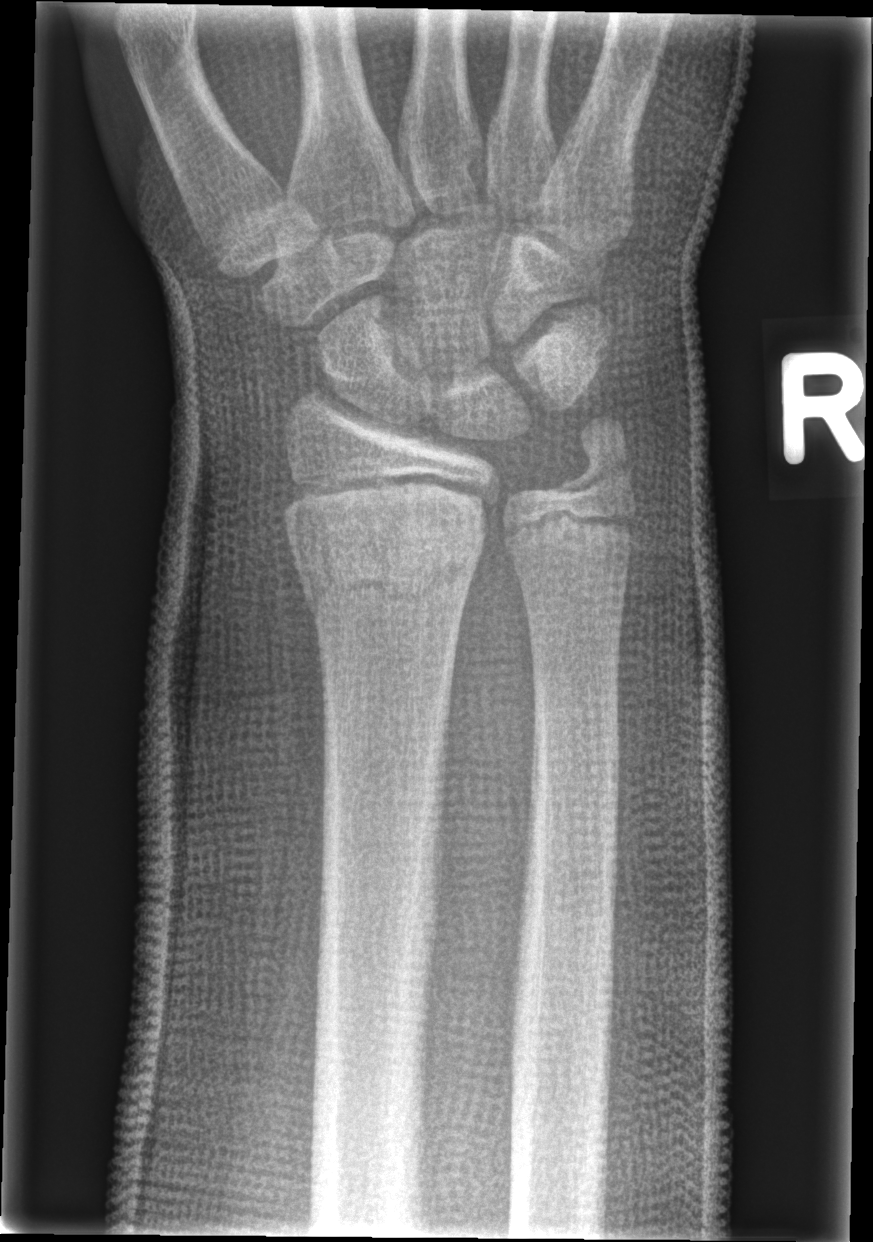 Right wrist radiograph | PA/AP view | pediatric patient (boy, age 14.6)
Coordinates are [x1, y1, x2, y2] in image pixels.
Fracture identified at <303,526>-<485,624>; <546,415>-<632,500>.
AO code 23r-M/3.1; 23u-E/7.